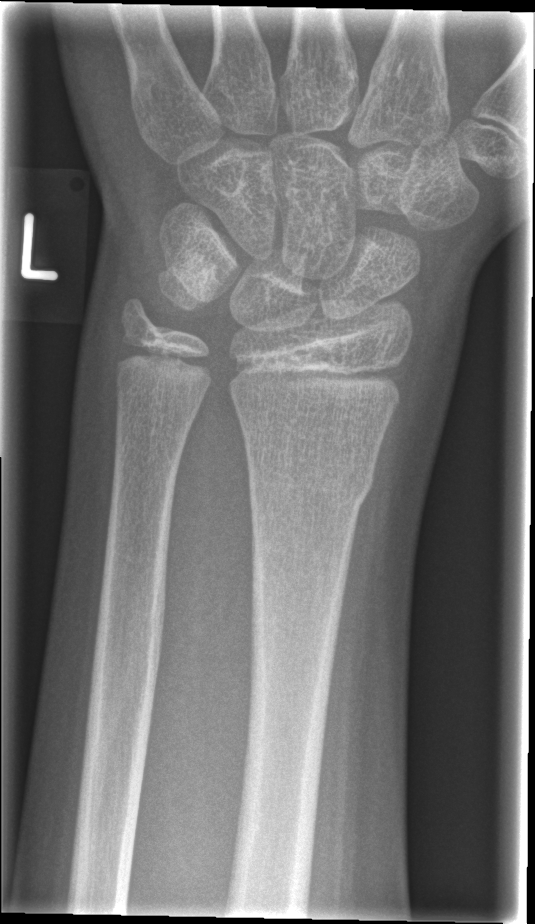

Posteroanterior view, left wrist plain film, image size 535x924.
FINDINGS — (bounding boxes in image-pixel xyxy) Fracture: [244, 434, 380, 511]. AO/OTA classification: 23r-M/2.1.